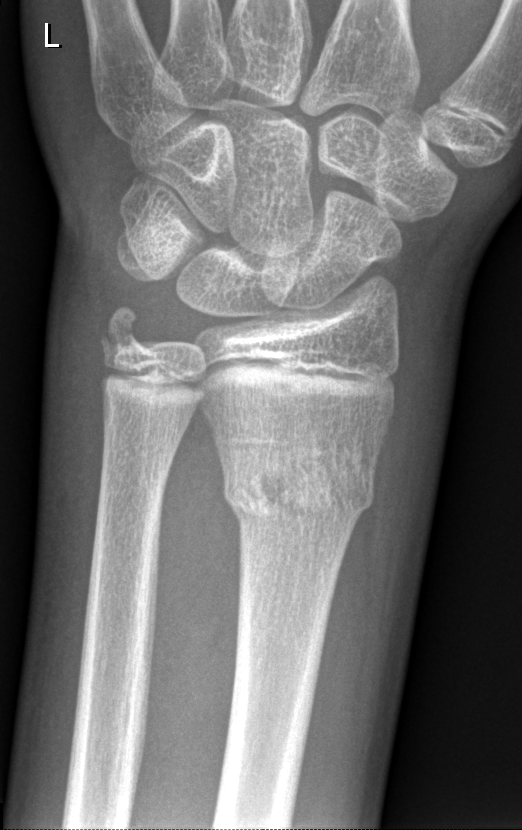 Lt wrist plain film | posteroanterior projection | 522x830
Fracture identified at bbox(218, 432, 381, 529) bbox(95, 301, 153, 363).